L wrist X-ray | 6.5-year-old female | presentation radiograph:

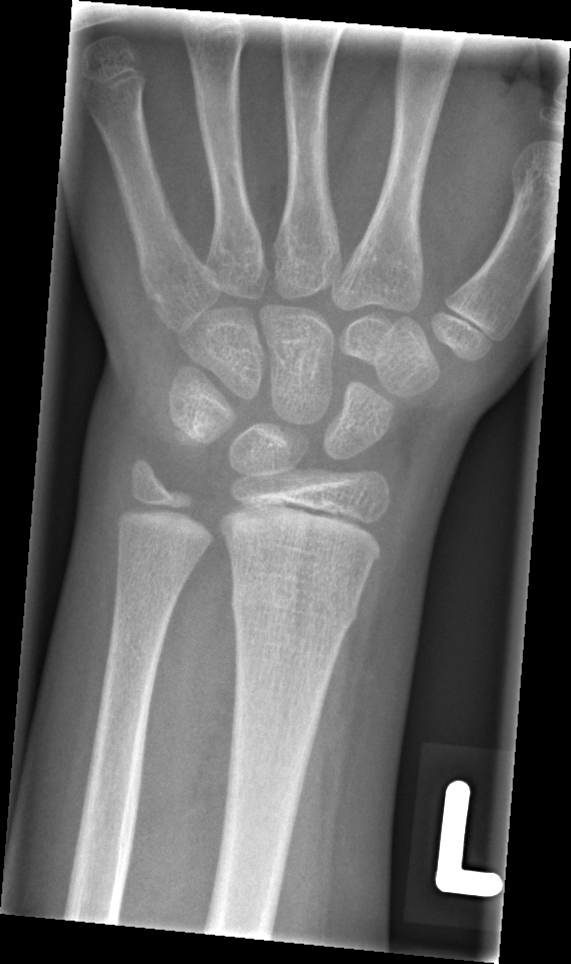
FINDINGS — Fracture identified at 227,582,362,632. AO/OTA classification: 23r-M/2.1.